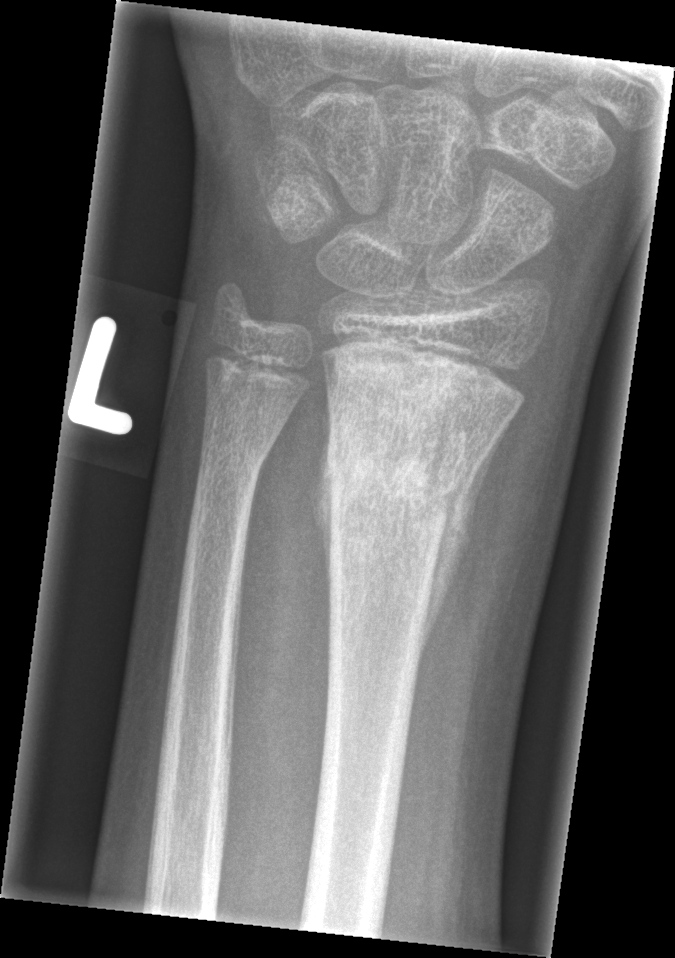

Posteroanterior view | left wrist XR | age 13.2 y, boy | Siemens.
{"periostealreaction": "2 @ [x1=414, y1=415, x2=515, y2=687] [x1=306, y1=381, x2=333, y2=598]", "fracture": "1 @ [x1=321, y1=416, x2=473, y2=537]", "osteopenia": "present"}